Right wrist radiograph, posteroanterior, imaged through cast, acquired on Siemens —

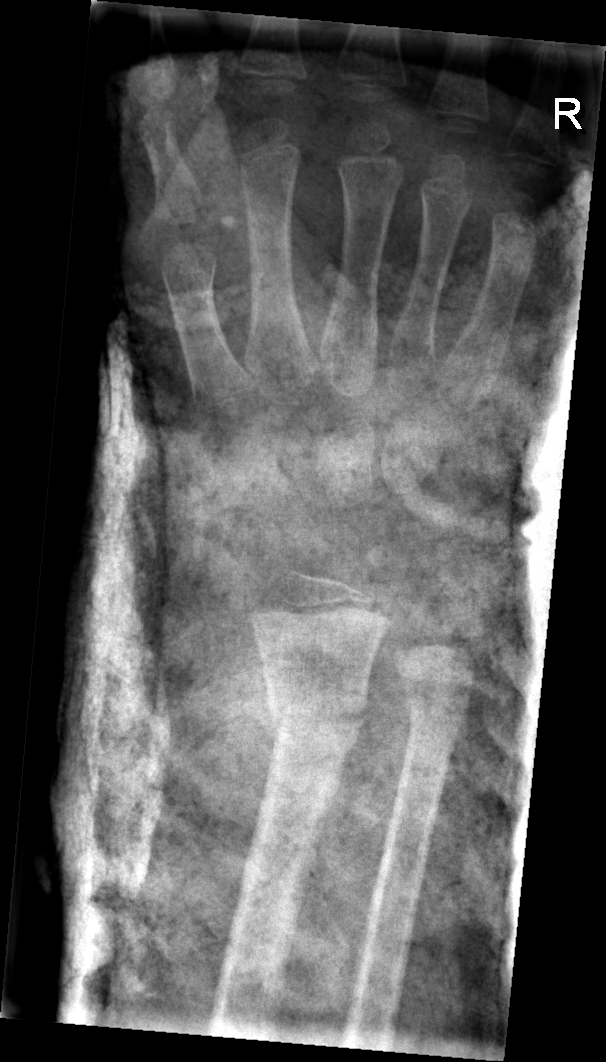 FINDINGS — Fx identified at <264,682>-<371,744>, <401,690>-<471,738>. AO/OTA classification: 23-M/3.1.